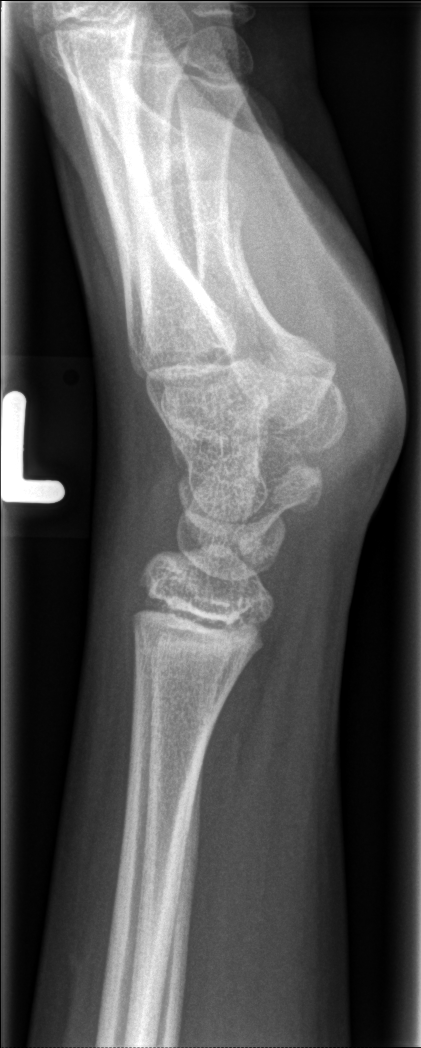

L pediatric wrist radiograph; lat view; 421 by 1048 pixels —
No fracture bounding box.